Right pediatric wrist radiograph | frontal view | 16.7y F —

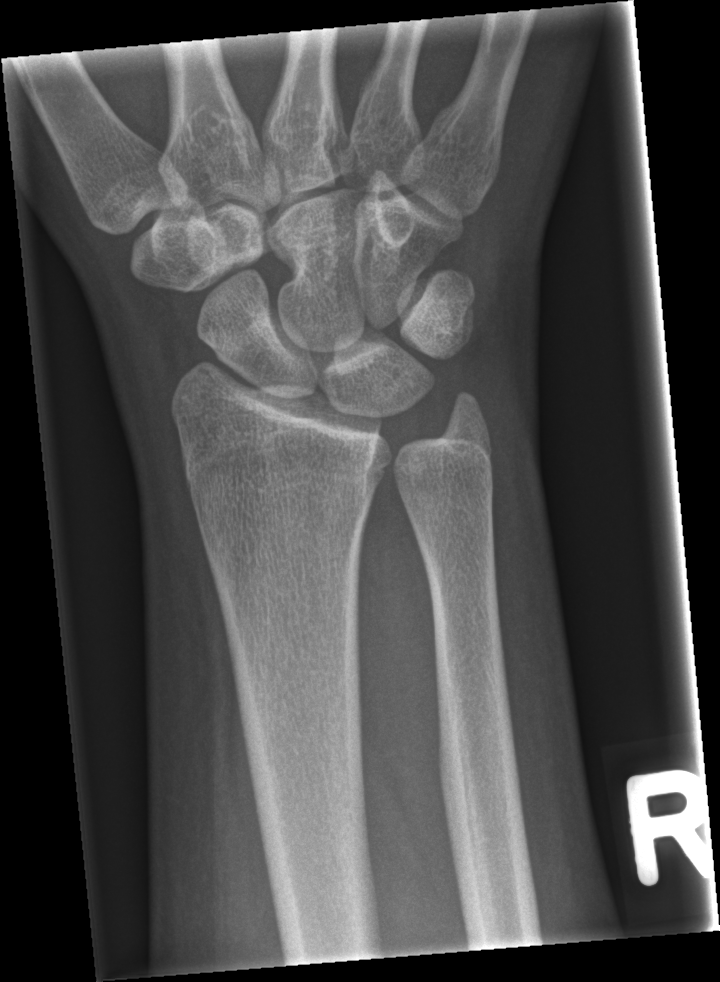

bone fracture = none labeled